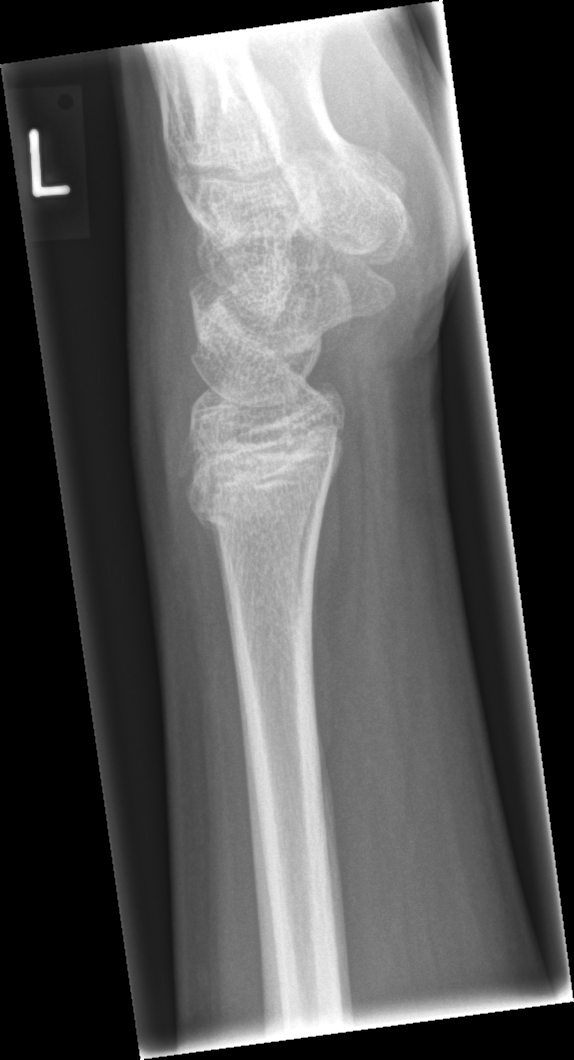 L wrist plain film; lat projection; age 16.4 y, male —
{
  "_coords": "pixel coordinates, top-left origin, xyxy",
  "fracture": "180 438 339 543",
  "osteopenia": "present",
  "ao": "23r-M/2.1; 23u-E/7"
}